Lt wrist X-ray | frontal projection | initial study | Siemens:
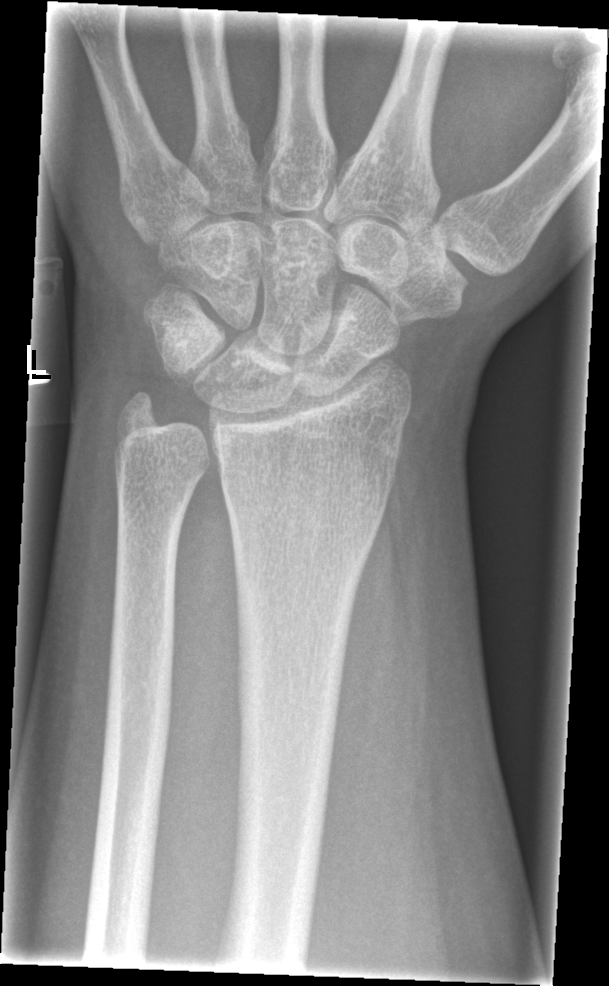 No fracture annotation.